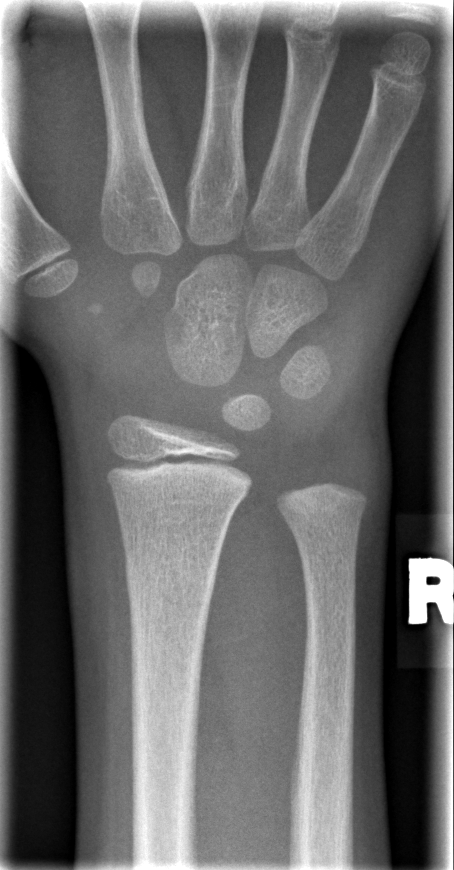
Right wrist radiograph | AP | detector: Siemens | 454 by 870 pixels:
FINDINGS — Fracture present, though not clearly seen in this view.